Left wrist radiograph · lateral view · 9.5y M · follow-up · imaged through cast · image 98.4 mm wide
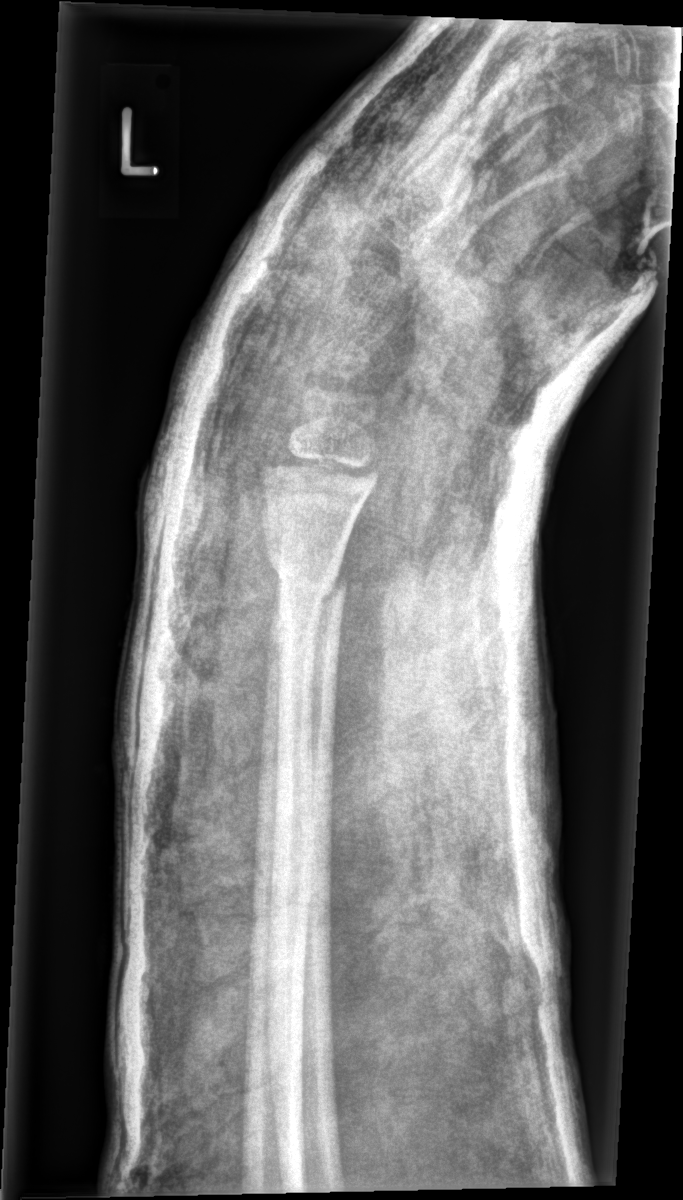

- Bone fracture identified at 269 551 347 619.